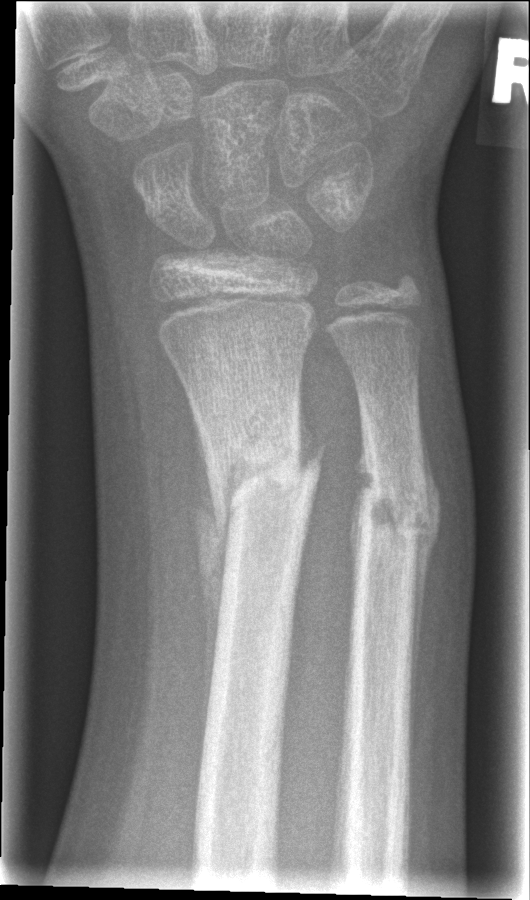 R wrist plain film | posteroanterior view | pediatric patient (female, age 10).
Bounding boxes in image-pixel xyxy. Periosteal new bone — [192, 412, 228, 757], [408, 411, 441, 782], [350, 426, 371, 588], [295, 388, 318, 473]. Reduced bone mineral density. Two fractures at [209, 409, 329, 541] [360, 455, 428, 551]. Fracture classified AO/OTA 23-M/3.1; 23u-E/7.